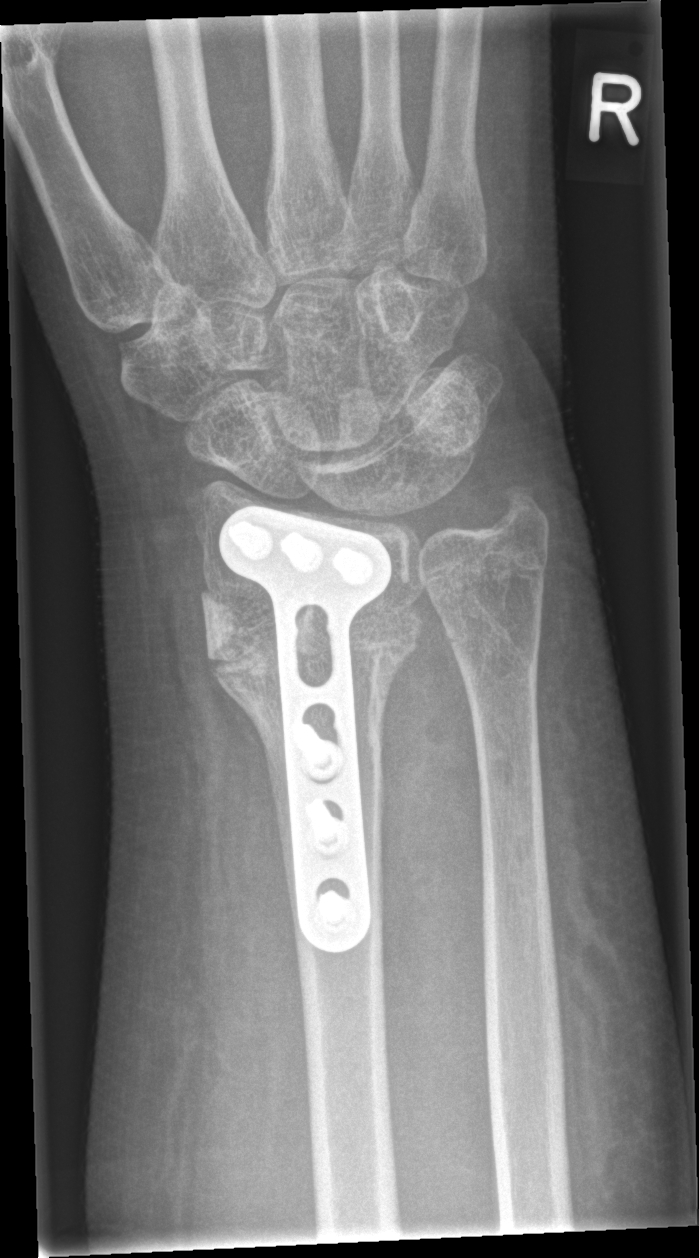

AP view | Rt wrist radiograph | image size 699x1258.
FINDINGS: Osteopenic. Fx: <199,572>-<424,685>, <485,473>-<556,544>. One hardware at <220,506>-<391,951>.